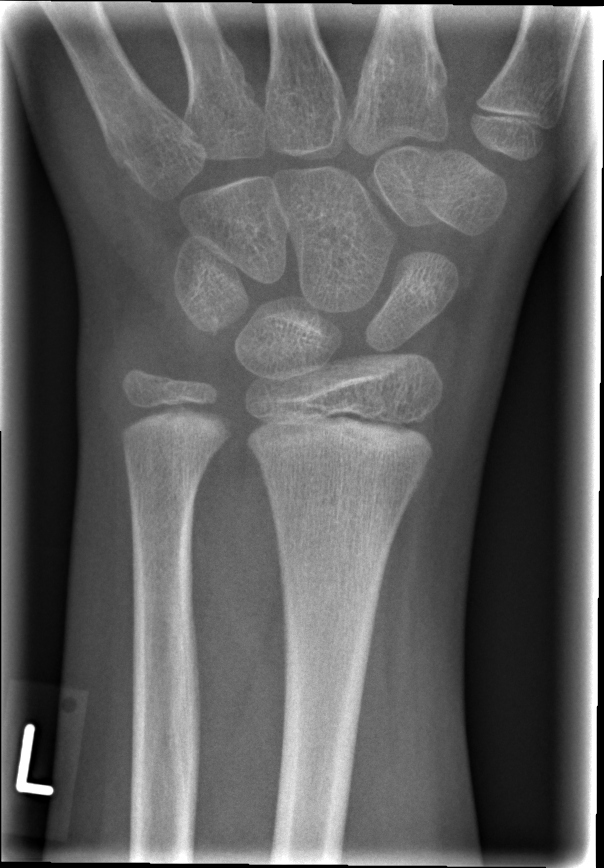
Lt wrist radiograph, PA/AP projection.
bone fracture = none labeled